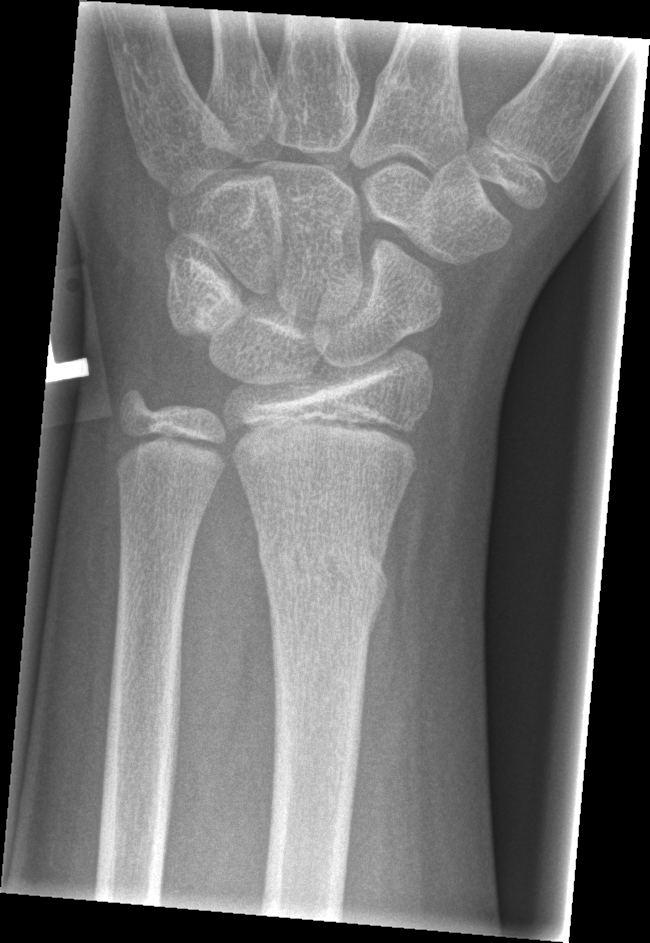 PA · left wrist plain film · 650 by 943 pixels
{
  "_coords": "coordinates are [x1, y1, x2, y2] in image pixels",
  "ao": "23r-M/2.1",
  "fracture": "(253, 514, 394, 635)"
}